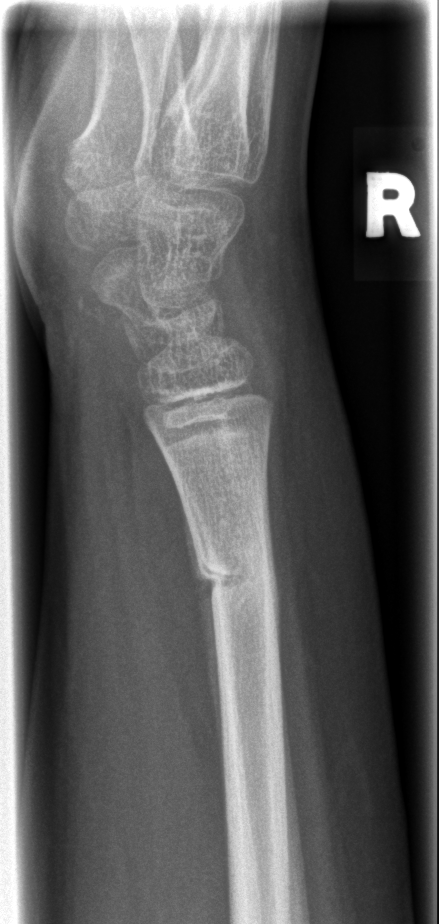

Lateral projection | right wrist XR | pediatric patient (boy, age 10.7) | subsequent exam —
Fx — (190, 536, 284, 622).
One periosteal new bone at (176, 478, 227, 804).